Posteroanterior projection | left wrist X-ray | 9.1y F | presentation radiograph: 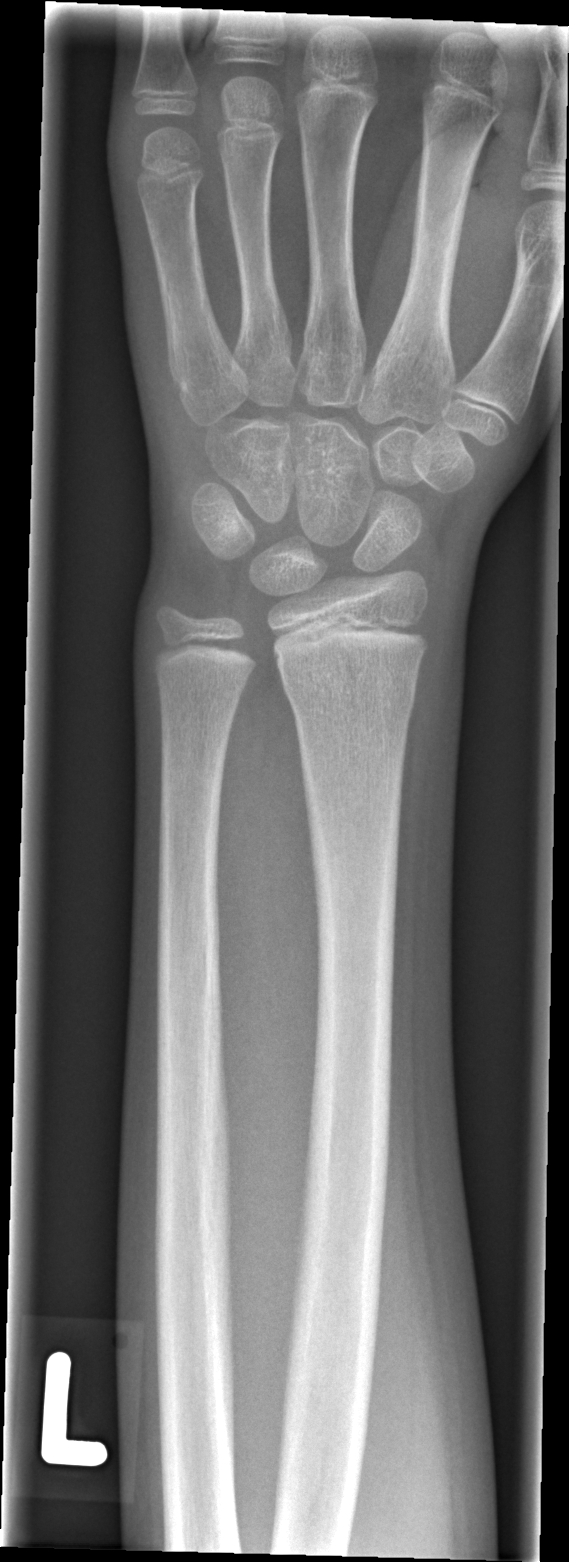
{
  "ao": "23r-M/2.1",
  "fracture": "1 @ [x1=278, y1=663, x2=420, y2=722]"
}